R wrist XR, lateral projection, presentation radiograph:
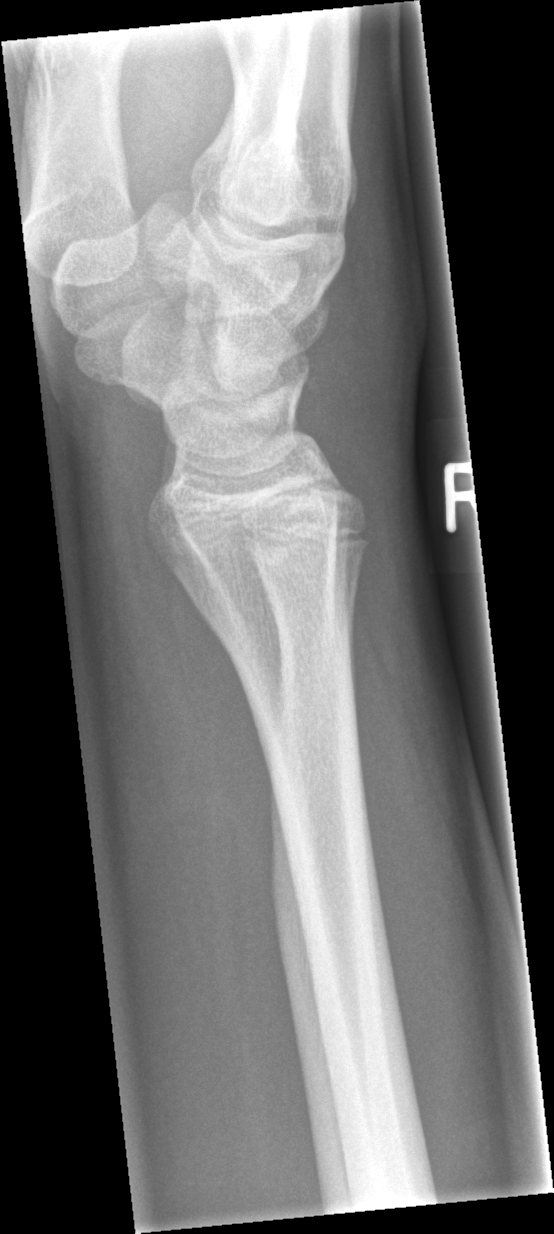 {"fracture": "none labeled"}